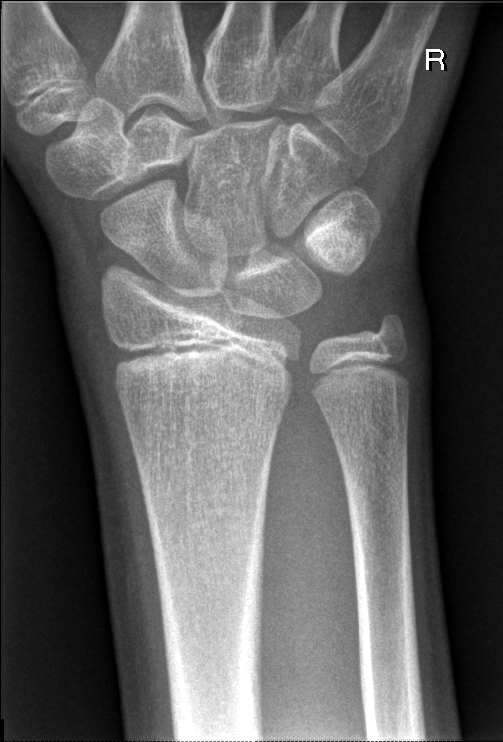

Right wrist XR; frontal projection; index exam; image size 503x742
Findings: Fx: none.